Lateral projection, right wrist plain film, girl, 9 yo, image 52.1 mm wide.

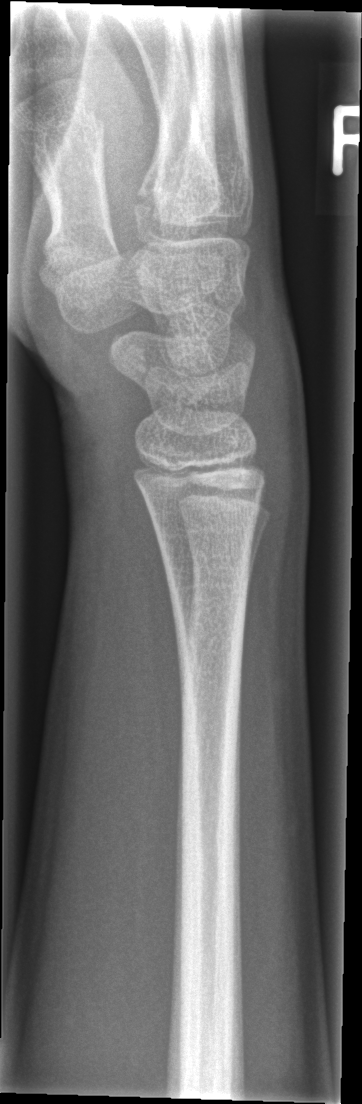 - No fracture annotation.